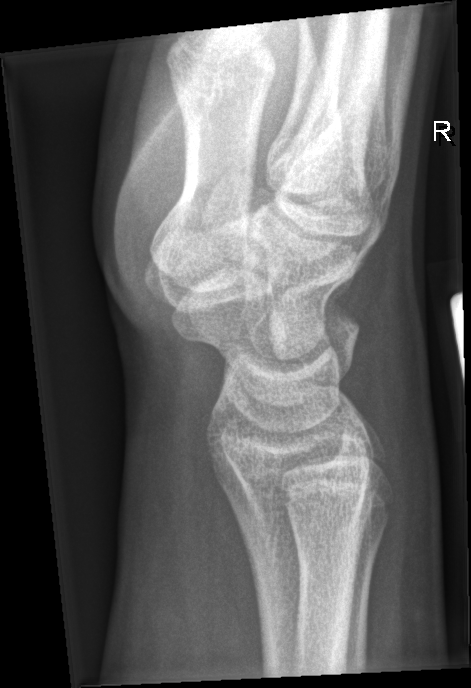
Lat projection; right wrist X-ray; 14.9y F; presentation radiograph; image width 67.8 mm; 471 x 688 px.
{
  "fracture": "none labeled"
}